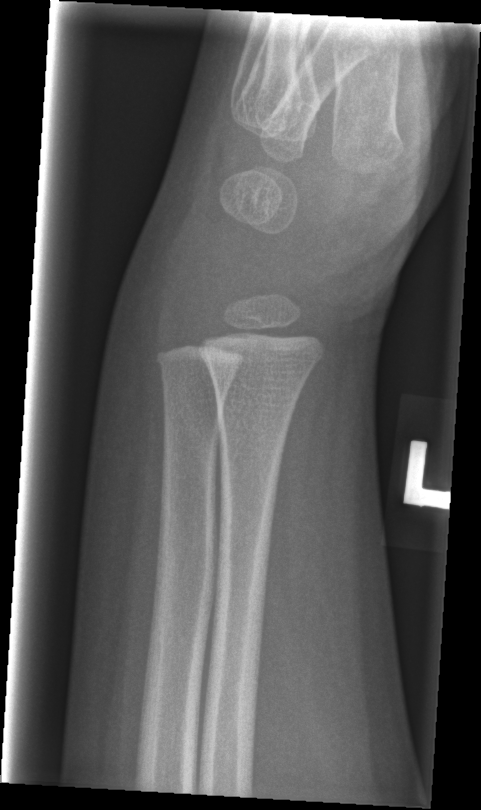

Left wrist X-ray; lateral; 69.3 mm image width.
Fx: none labeled